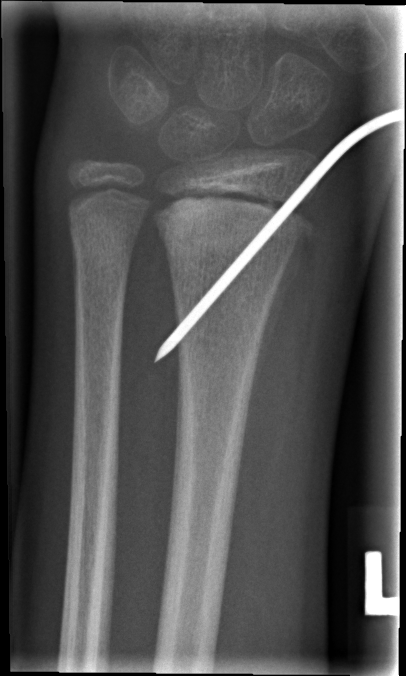 Left wrist plain film, PA/AP projection, 8.5y F, 406 x 676 px —
Bounding boxes in image-pixel xyxy.
Decreased bone density (osteopenia).
Periosteal reaction: bbox(244, 228, 312, 423).
Fx — bbox(149, 190, 309, 264), bbox(66, 205, 140, 265).
One metallic implant at bbox(154, 107, 406, 363).